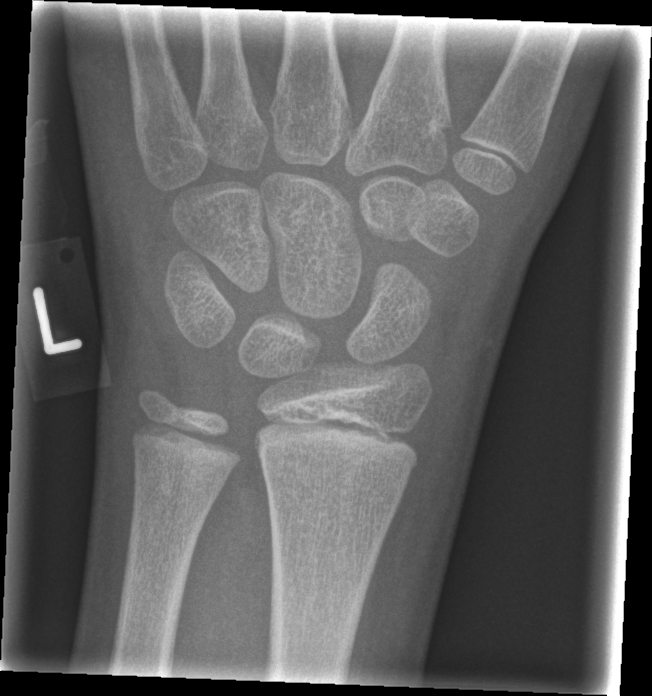

Left wrist XR · PA · pediatric patient (male, age 11.5) —
FINDINGS: No Fx annotated.